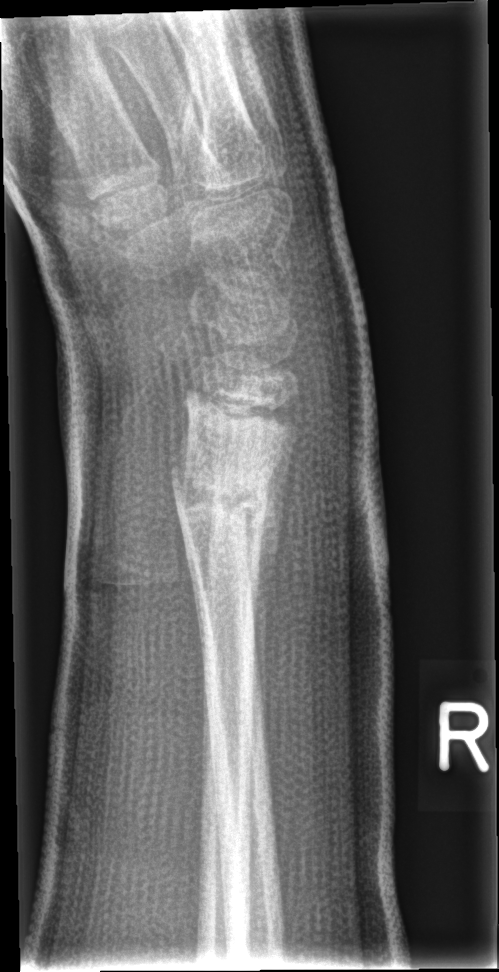

Right wrist radiograph; lat view; 8.8y F.
AO classification = 23r-M/3.1
Fx = bbox(165, 454, 272, 535)
periosteal thickening = bbox(249, 434, 295, 752)